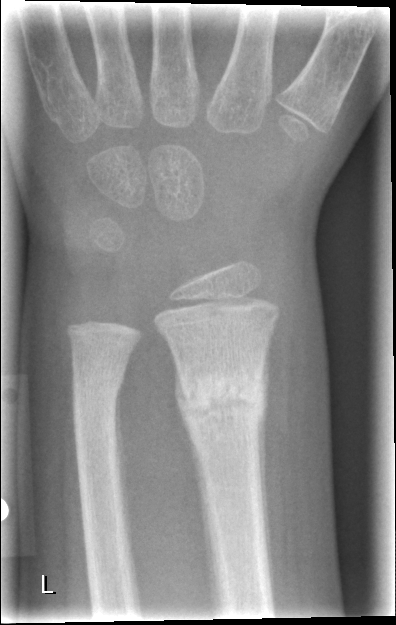 PA/AP, left wrist X-ray, Siemens:
bone fracture: [173, 361, 269, 436]; [71, 365, 125, 411]
AO code: 23r-M/3.1; 23u-M/2.1
periosteal reaction: [167, 342, 213, 573] [257, 330, 274, 598] [113, 378, 131, 556]